Left wrist XR; posteroanterior; age 10 y, girl; Siemens 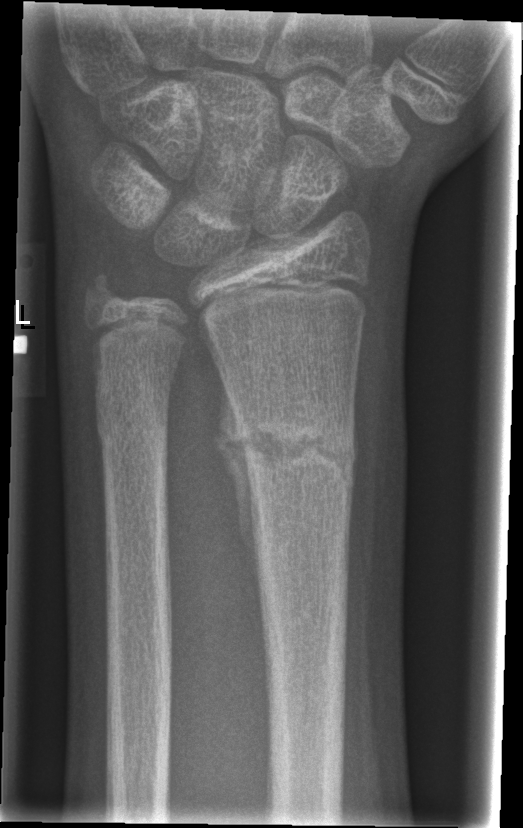

FINDINGS: (pixel coordinates, top-left origin, xyxy) One periosteal reaction at (212, 379, 258, 564). Decreased bone density (osteopenia). Bone fracture: (232, 402, 350, 499), (92, 397, 171, 462), (75, 263, 127, 315). AO code 23r-M/3.1; 23u-M/2.1; 23u-E/7.